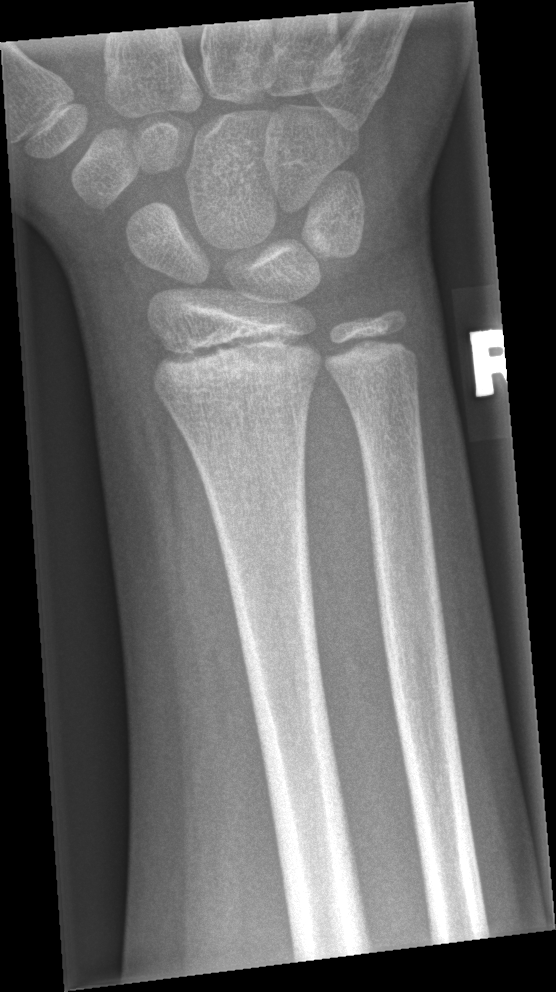

Right wrist XR; posteroanterior; pediatric patient (male, age 11.2); presentation radiograph; 556 by 992 pixels:
AO/OTA classification: 23r-E/1.
Bone fracture: [149, 315, 322, 392].